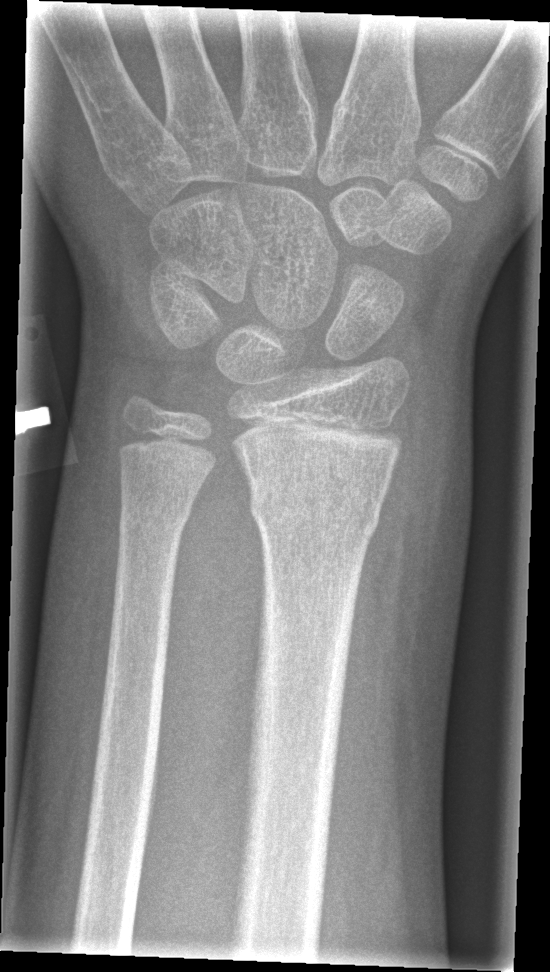

Posteroanterior projection, left wrist plain radiograph of the wrist, pediatric patient (boy, age 9.7), acquired on Siemens.
(coordinates are [x1, y1, x2, y2] in image pixels)
bone fracture: 2 @ [x1=245, y1=479, x2=385, y2=551], [x1=114, y1=493, x2=196, y2=541]